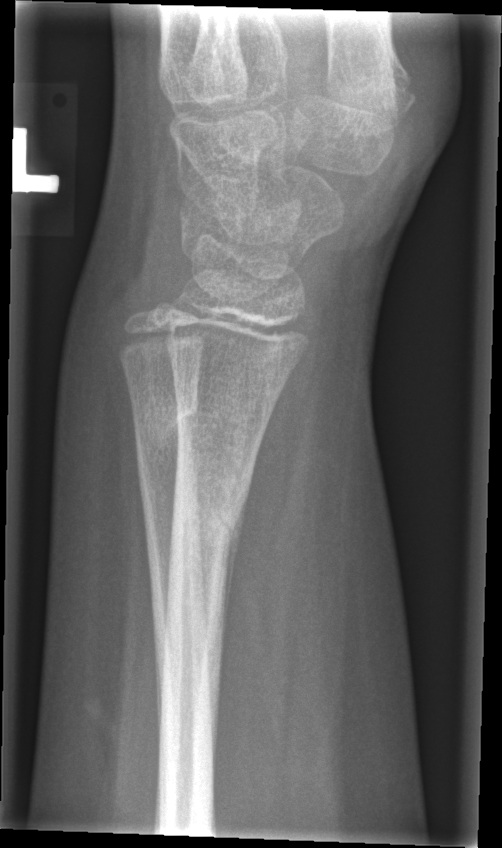

Lat view; Lt plain radiograph of the wrist:
Periosteal thickening = (224, 510, 243, 628)
Fracture = (168, 477, 250, 560); (129, 385, 205, 458)